Posteroanterior · Lt wrist X-ray · pediatric patient (girl, age 10.4) · follow-up · detector: Siemens

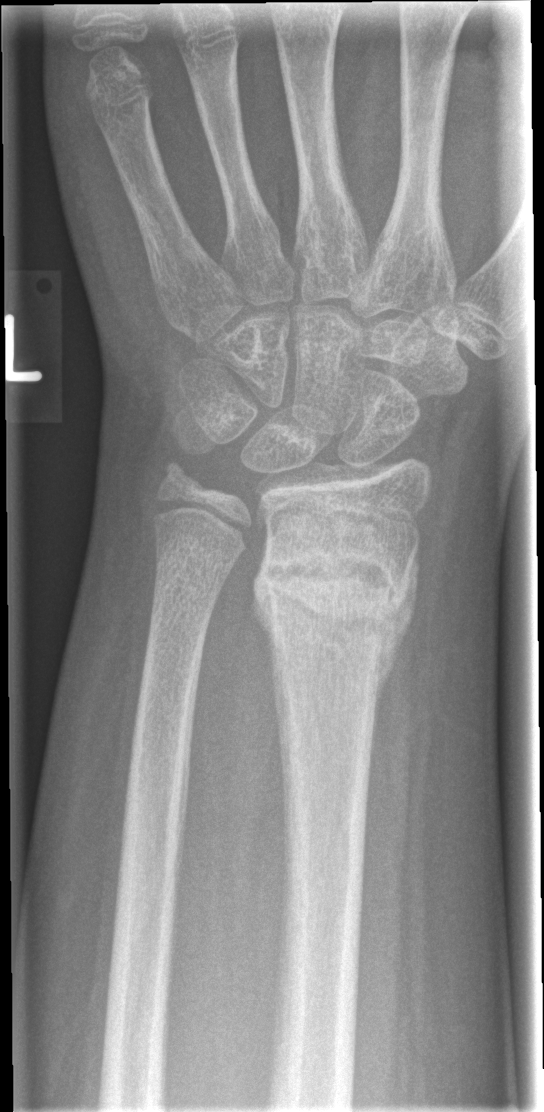

fracture = bbox(251, 511, 427, 703); bbox(150, 449, 213, 507)
periosteal thickening = 2 @ bbox(375, 553, 418, 729), bbox(250, 601, 274, 656)
AO classification = 23r-M/3.1; 23u-E/7